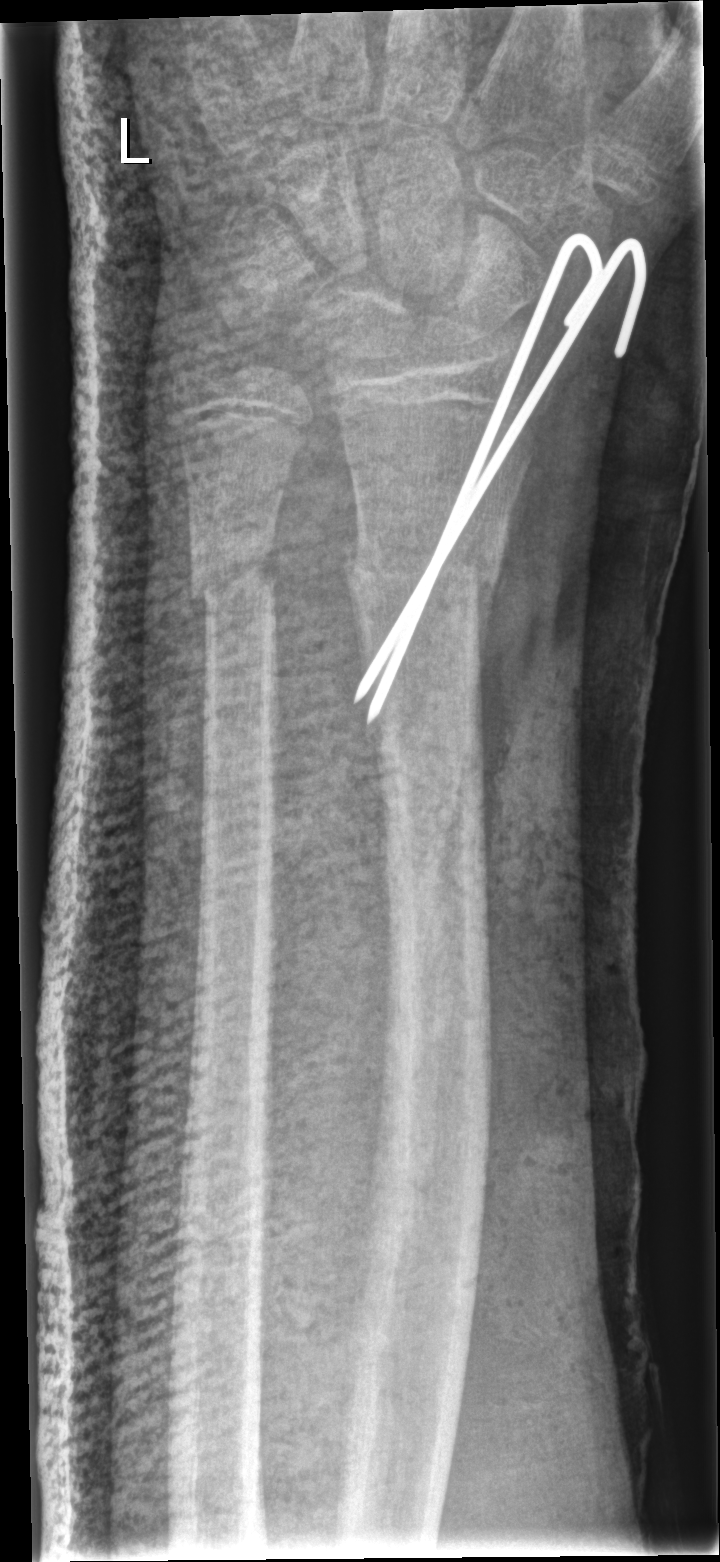

L wrist plain film | frontal | cast present:
Boxes as x1,y1,x2,y2 (top-left / bottom-right, pixel units). Metallic implant — bbox(354, 236, 646, 725). Fractures — bbox(336, 524, 513, 618); bbox(184, 522, 283, 613).